L wrist XR | lateral view | cast in situ | 193.6 mm image width
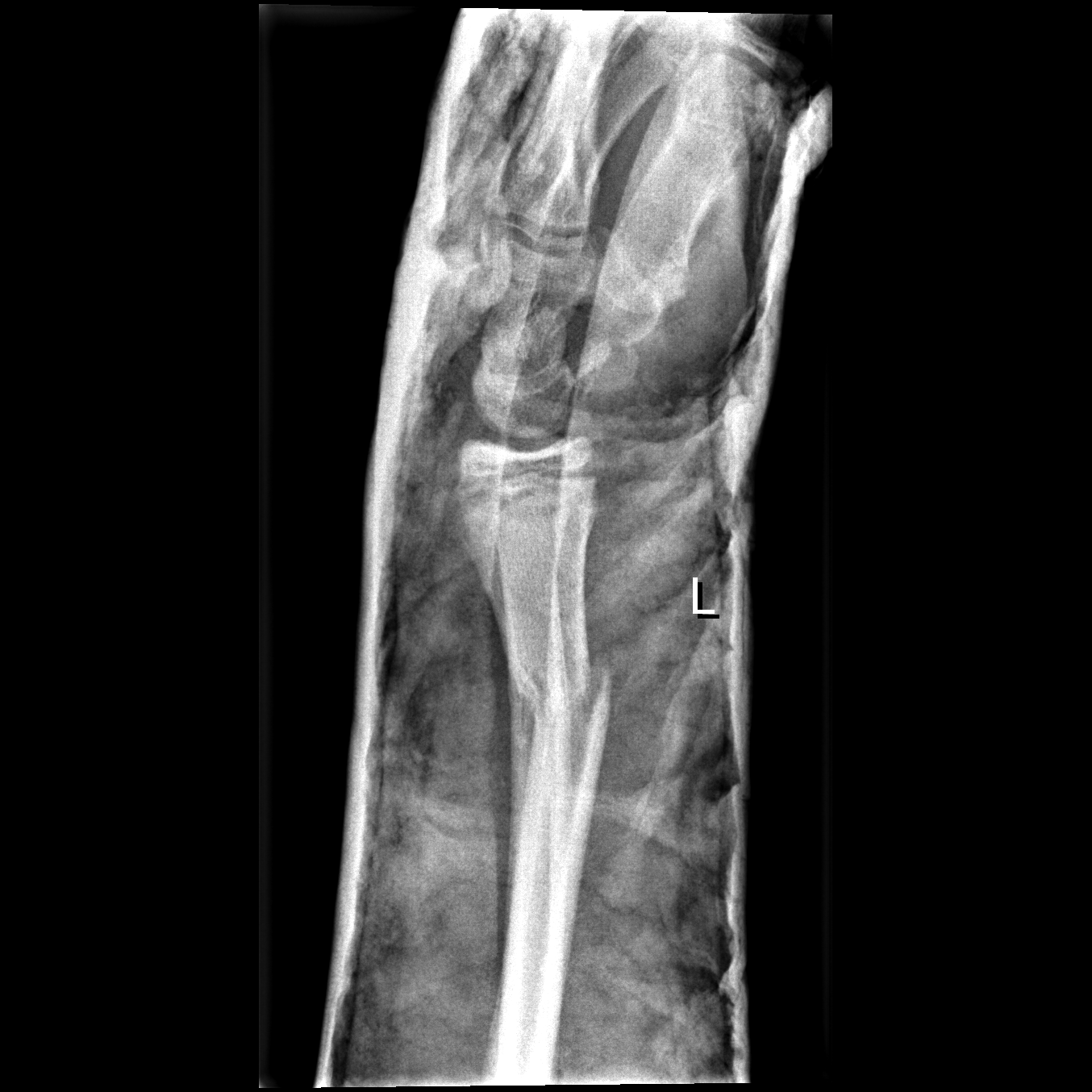

{
  "ao": "23-M/3.1",
  "fracture": "1 @ [505, 660, 613, 731]"
}